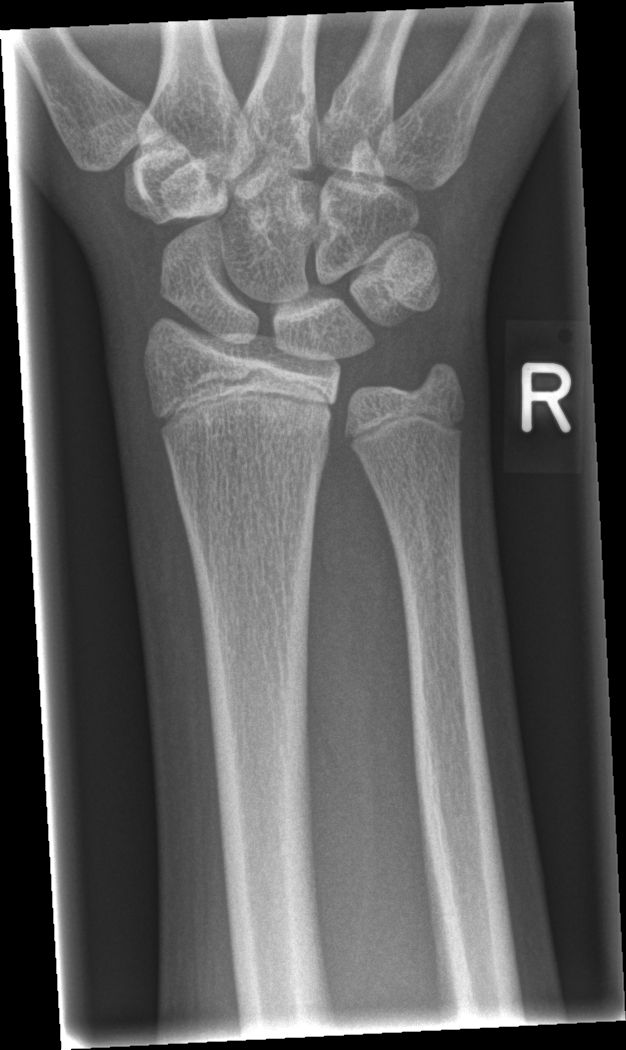 Frontal view; R wrist X-ray; detector: Siemens
Q: Locate any fractures.
A: Fracture: none labeled